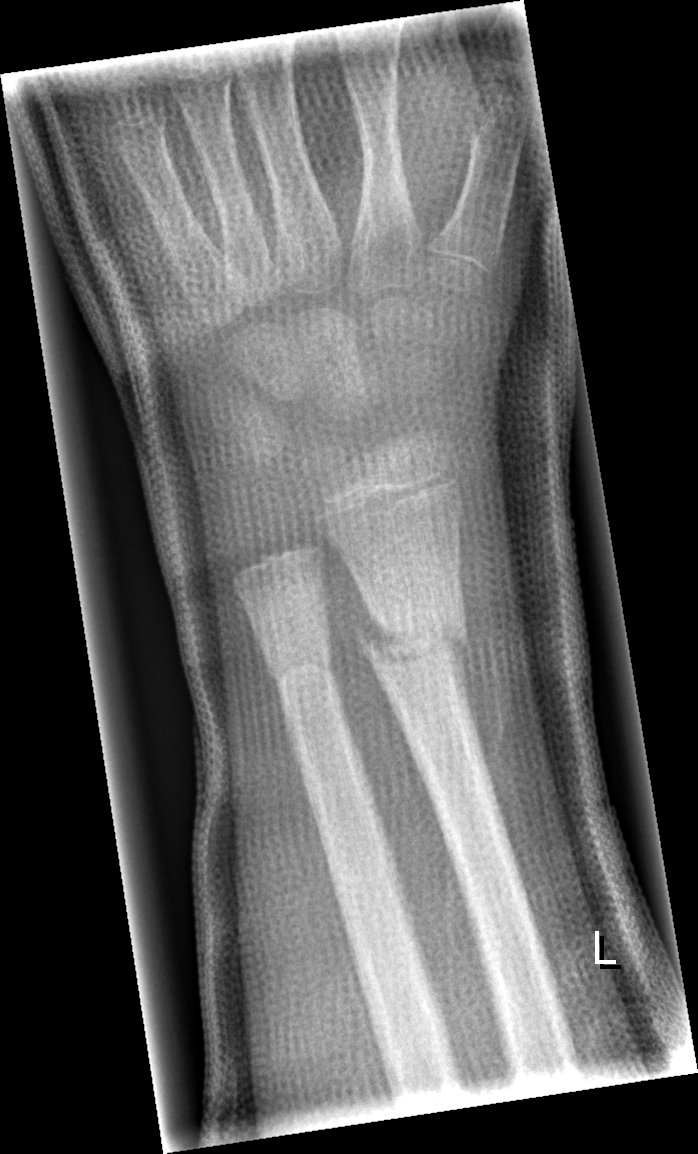
Lt wrist X-ray · posteroanterior view · follow-up study.
Bounding boxes in image-pixel xyxy.
Fracture classified AO/OTA 23-M/3.1.
Fx identified at (349, 612, 472, 672); (259, 634, 343, 697).